Lateral view · L wrist X-ray · acquired on Siemens.

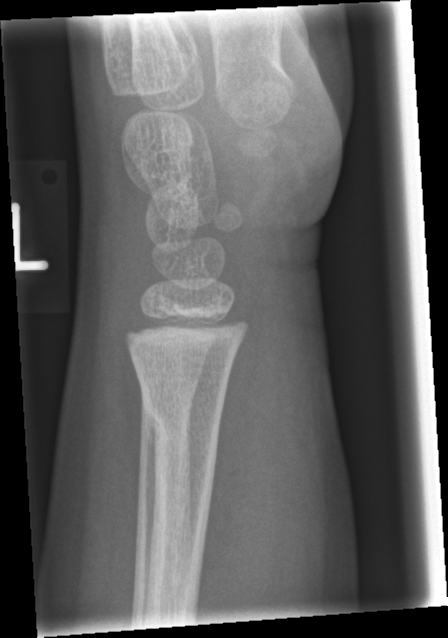
Coordinates are [x1, y1, x2, y2] in image pixels.
Bone fracture identified at [x1=139, y1=380, x2=223, y2=442].
AO/OTA classification: 23-M/2.1.